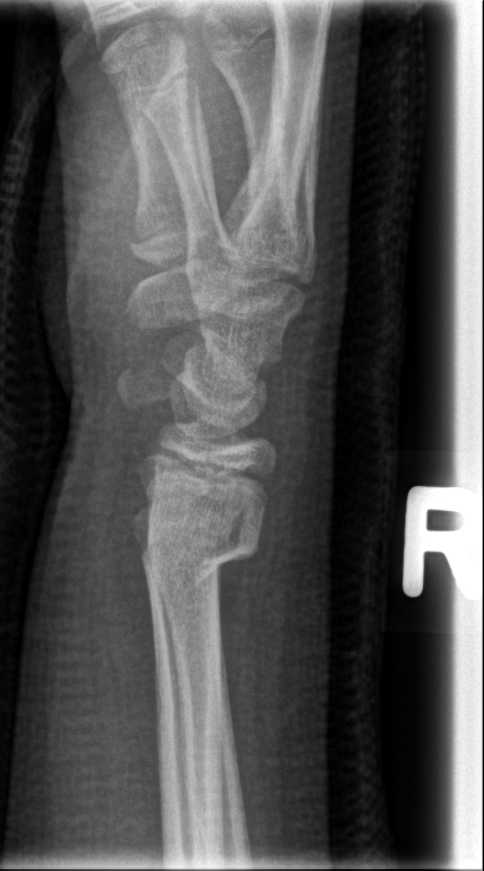 Rt wrist radiograph · lat view · female, 11.9 yo · subsequent exam · in cast · 484 x 871 px —
Findings: Fracture — 132 505 266 588.